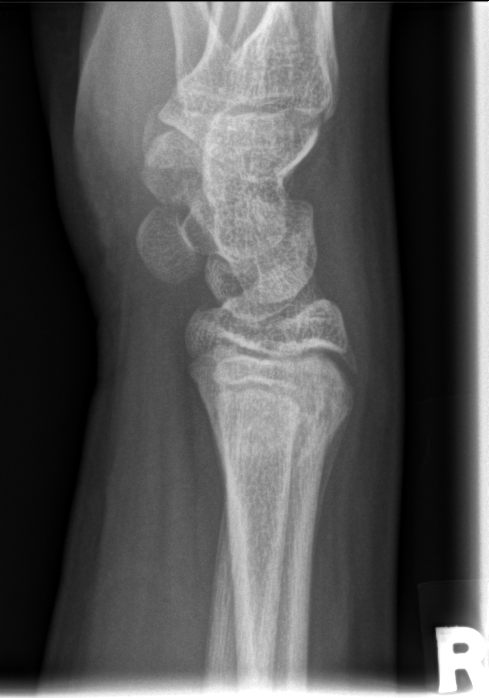

Lat · Rt plain radiograph of the wrist · 14.1y M · presentation radiograph · detector: Siemens · 489 by 698 pixels
(bounding boxes in image-pixel xyxy)
Q: Locate any fractures.
A: Fracture: (left=197, top=379, right=354, bottom=464)
Q: What is the AO/OTA classification?
A: AO/OTA classification: 23r-M/2.1
Q: Is there periosteal reaction?
A: Periosteal reaction: (left=308, top=400, right=353, bottom=607)